Lateral, left wrist radiograph, presentation radiograph:
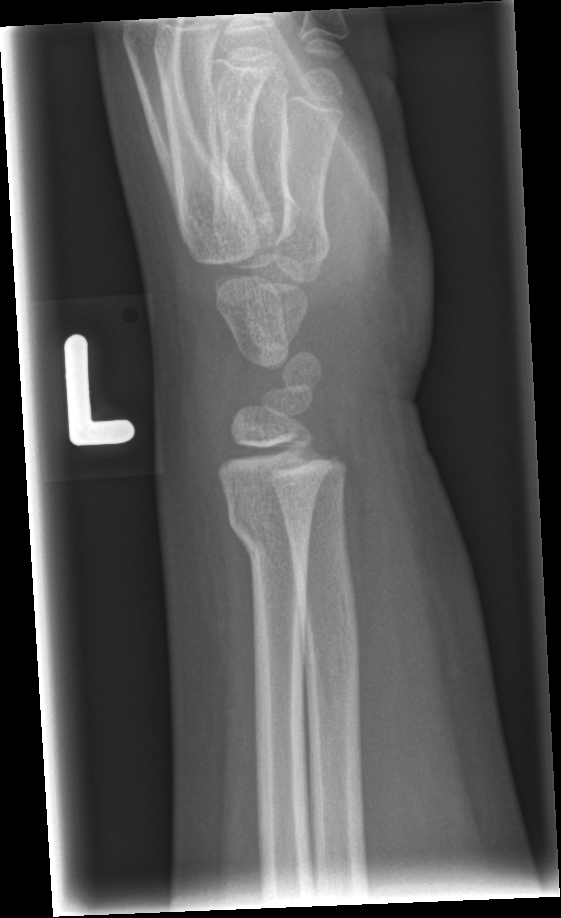

(bounding boxes in image-pixel xyxy)
Fx = <224,498>-<317,565>